Lat, left wrist X-ray, 10.6-year-old female

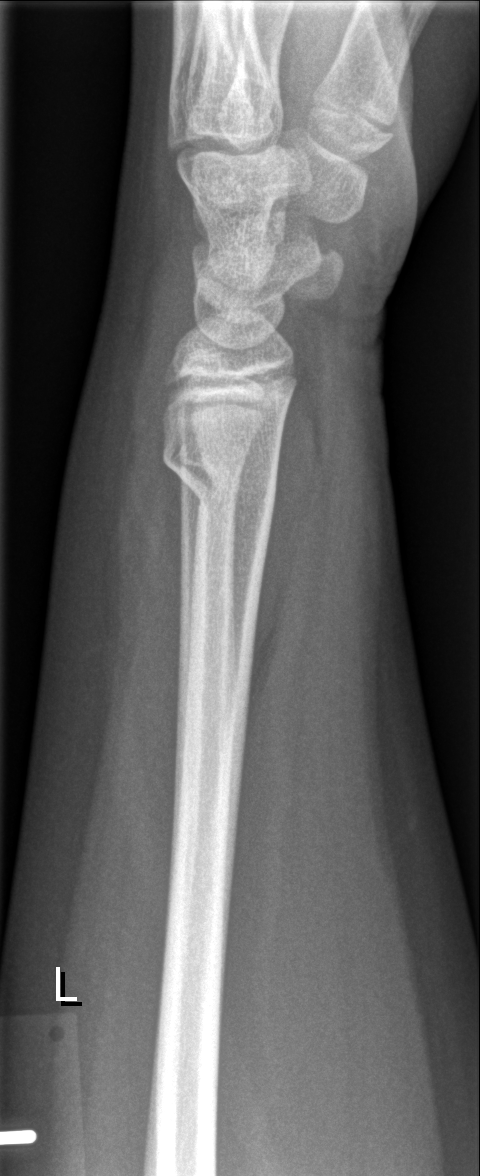
soft tissue abnormality: (left=51, top=310, right=179, bottom=669)
AO code: 23r-M/3.1; 23u-E/7
Fx: (left=160, top=420, right=283, bottom=520)
positive pronator fat-pad sign: 1 @ (left=248, top=376, right=342, bottom=712)